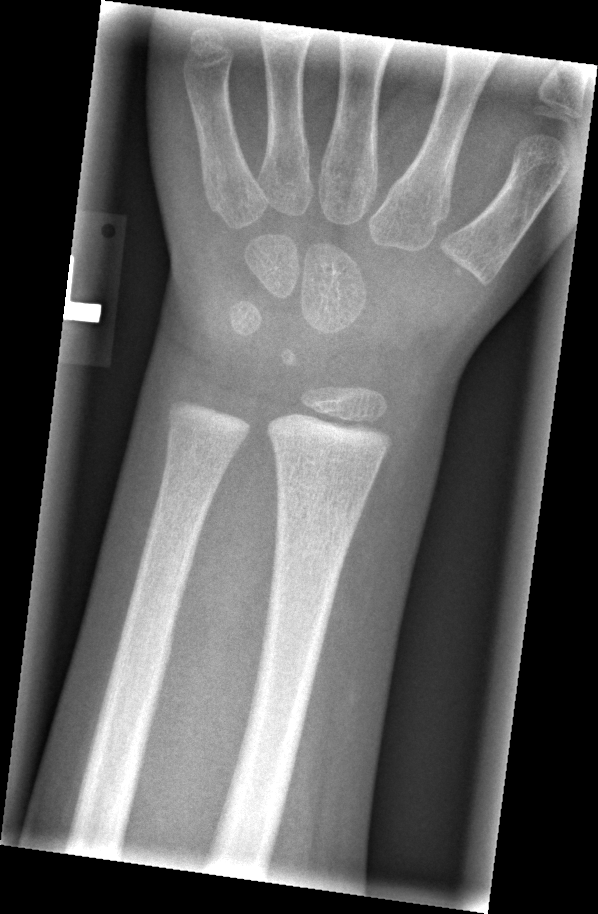 Left wrist radiograph · AP projection · 598x914 —
{
  "fracture": "none labeled"
}